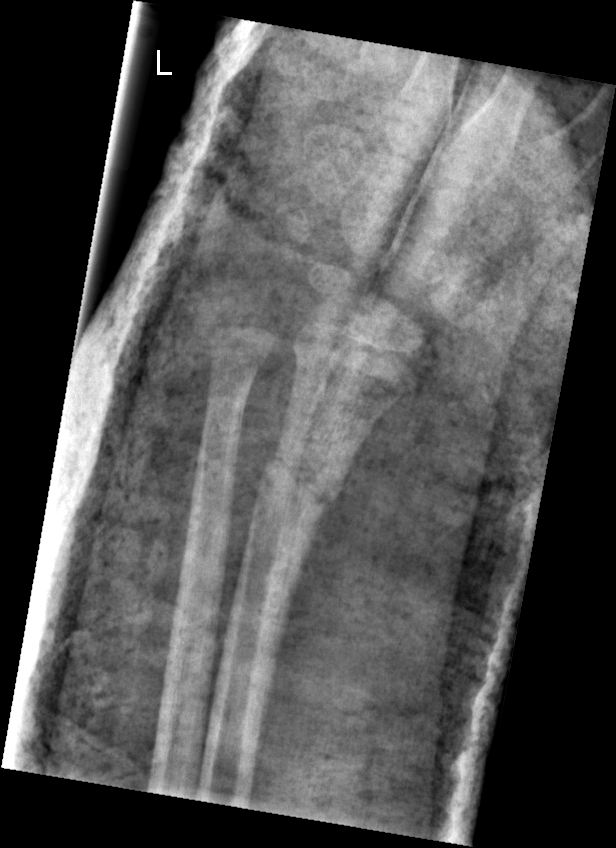 Frontal projection | L wrist X-ray —
Pixel coordinates, top-left origin, xyxy. Fracture — <252,431>-<349,524>.